Lateral view · Lt wrist XR · 6.5-year-old boy

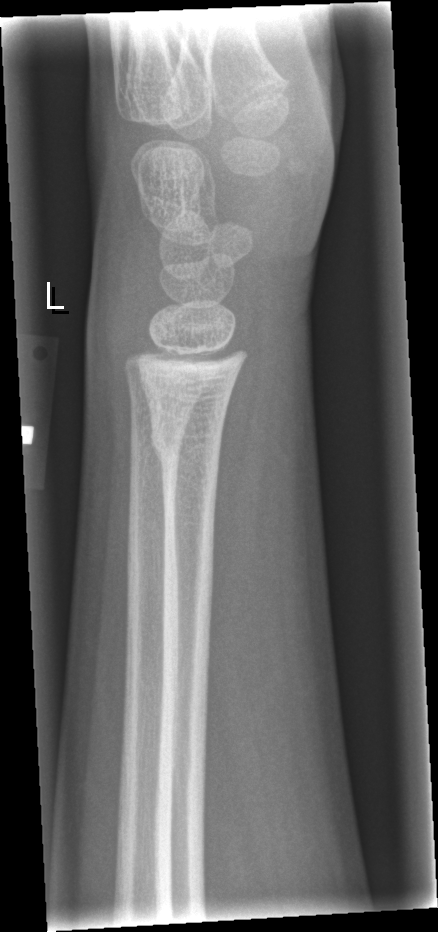

{
  "ao": "23r-M/2.1",
  "fracture": "1 @ (left=145, top=416, right=225, bottom=468)"
}